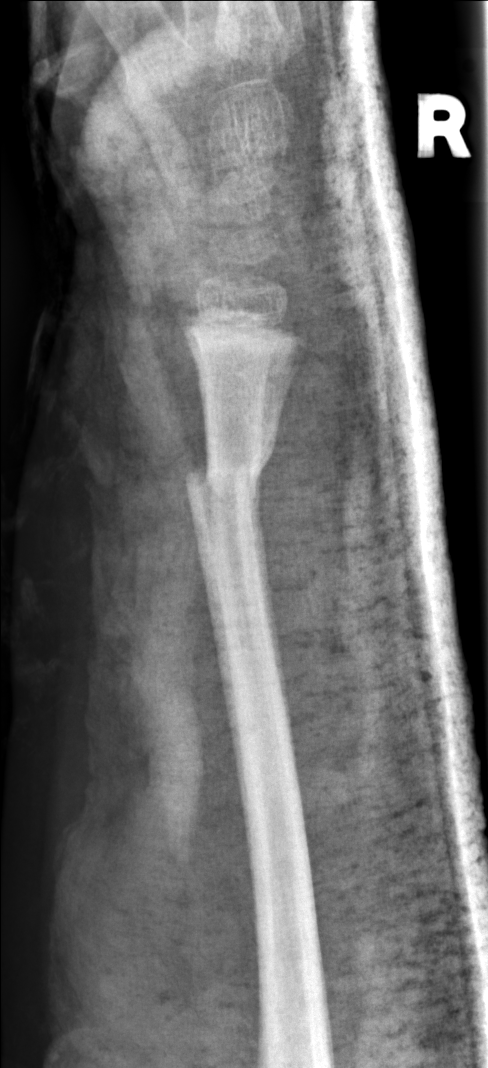

R wrist XR | lat view | detector: Siemens
Fx: <183,454>-<270,497>
AO classification: 23r-M/3.1